L wrist plain film; PA projection; 535x1132:

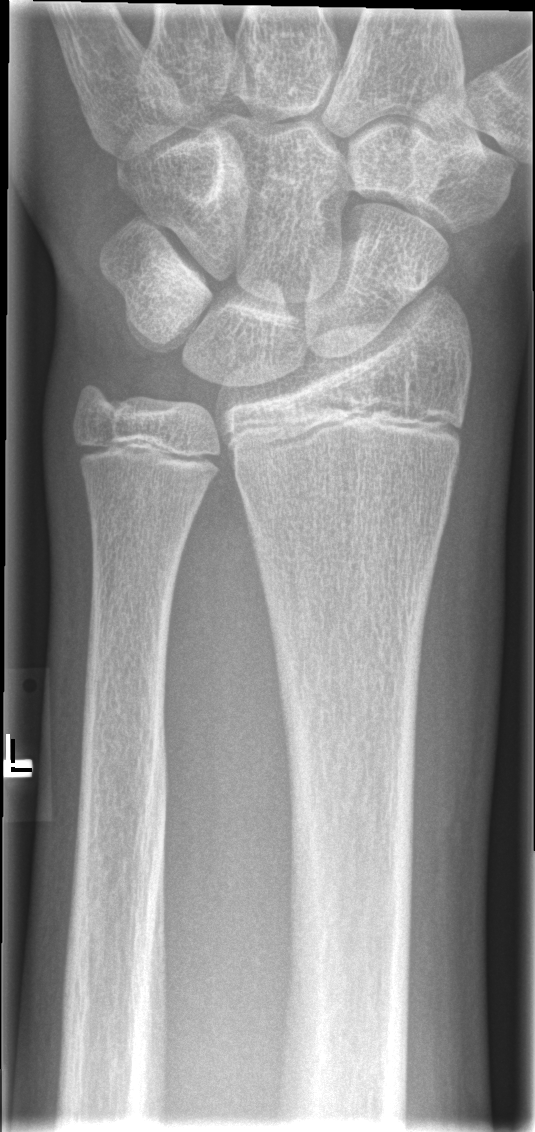

Fx: none.